Left wrist pediatric wrist radiograph | lateral | imaged through cast.

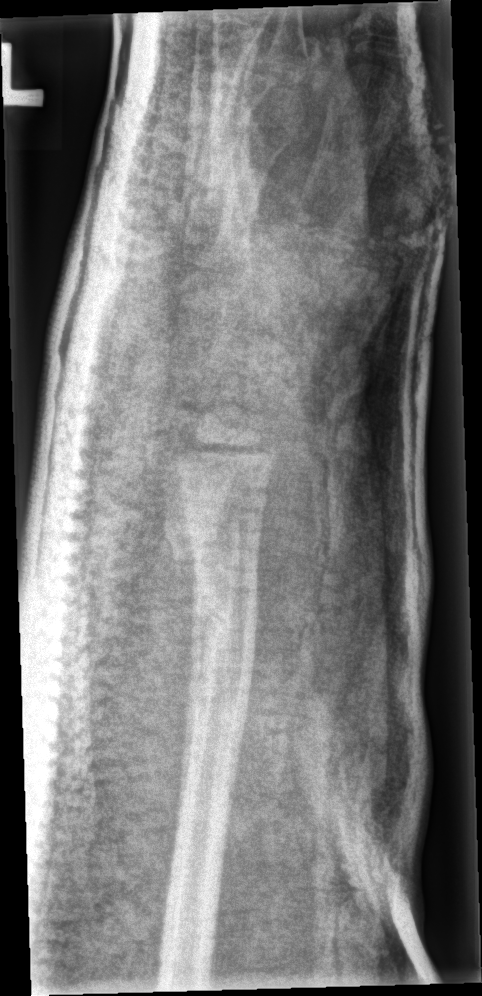

Findings: Fractures — [x1=159, y1=510, x2=249, y2=575] [x1=191, y1=572, x2=264, y2=639].